Lat view | Lt pediatric wrist radiograph | pediatric patient (male, age 10.4).
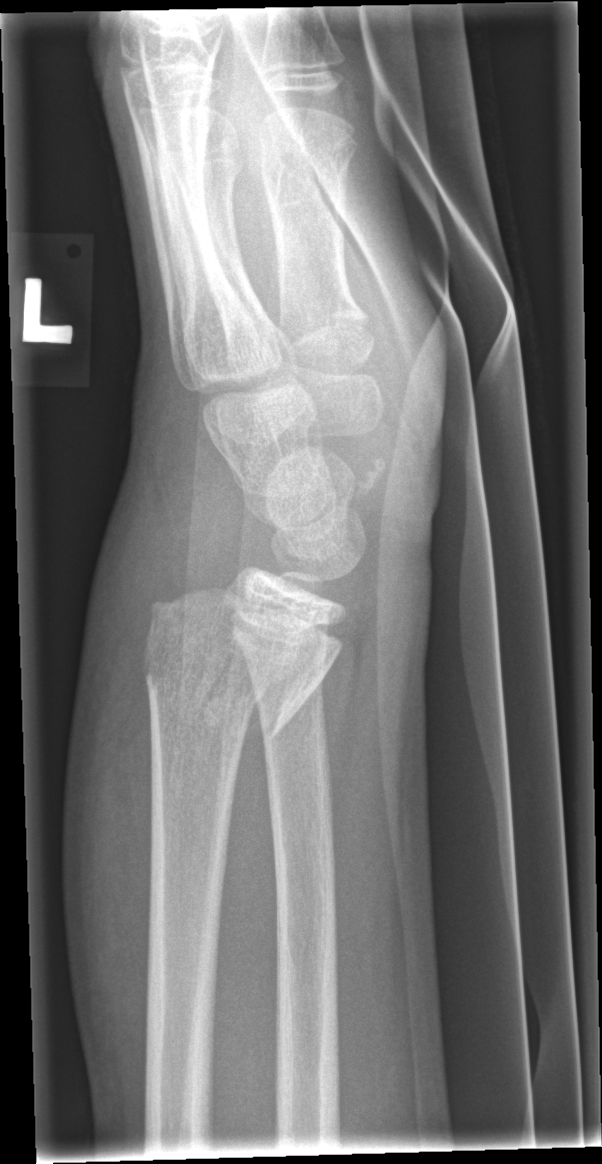
Bone fracture identified at (142, 587, 324, 739).
AO/OTA classification: 23r-M/3.1; 23u-M/2.1.